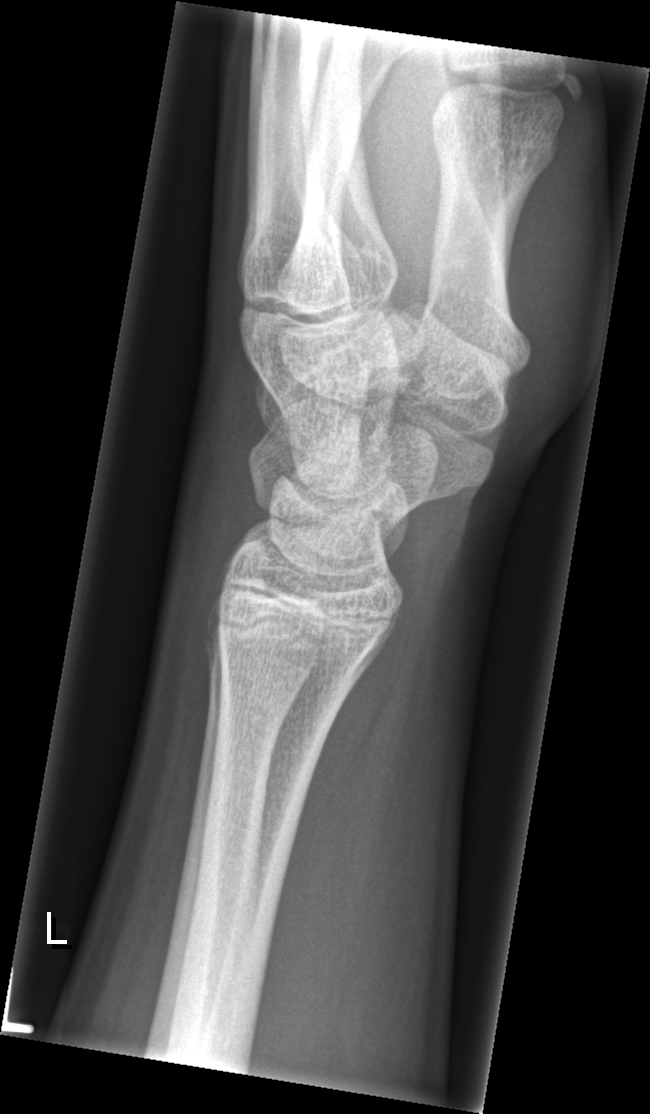 L wrist plain film; lat; 16.5y M; Siemens.
Q: Any fracture seen?
A: No fracture annotation